Left plain radiograph of the wrist | lat | 10.6y M:
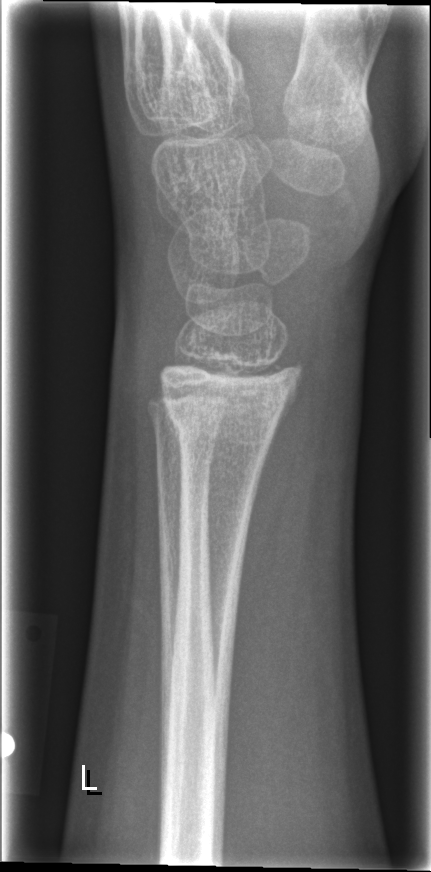

  fracture: 1 @ [x1=154, y1=355, x2=301, y2=462]
  ao: 23r-E/2.1
  osteopenia: present